Rt wrist plain film, lat, age 15.2 y, male —
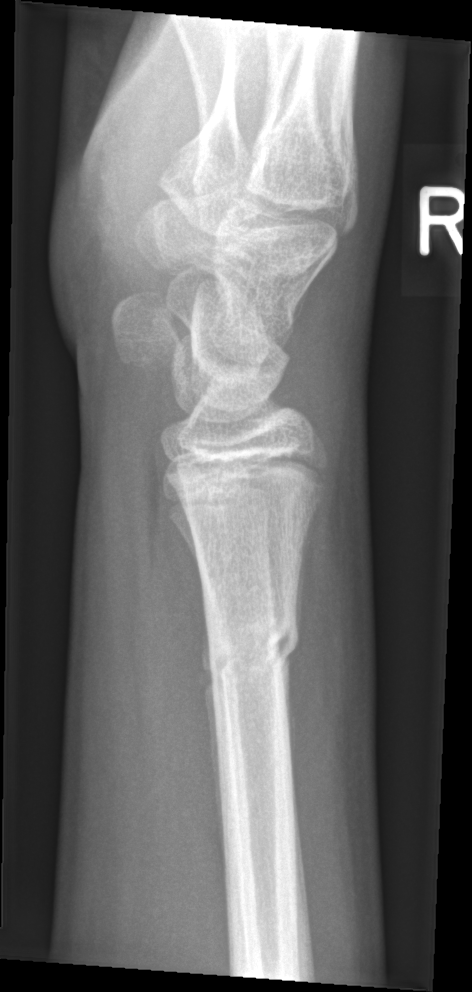
Periosteal thickening: 1 @ [196, 595, 226, 884]
Bone fracture: [195, 608, 304, 692]